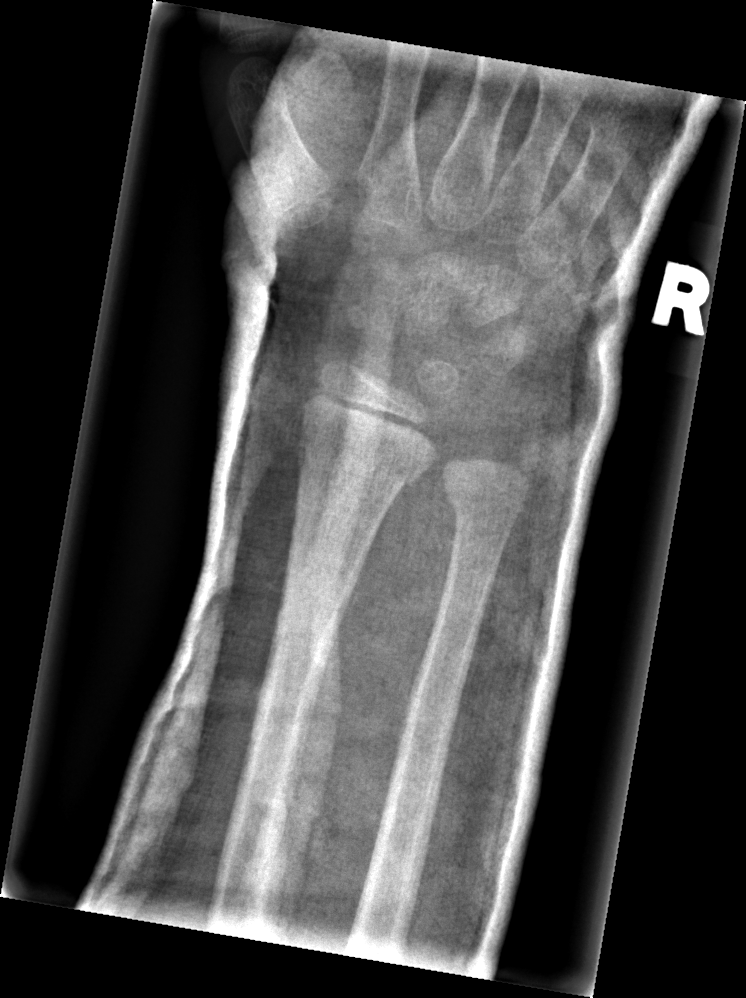 Right wrist radiograph; AP view; cast in situ —
Coordinates are [x1, y1, x2, y2] in image pixels.
AO code 23r-E/2.1; 23u-M/2.1.
Bone fractures — (290, 426, 437, 503); (443, 482, 524, 530).